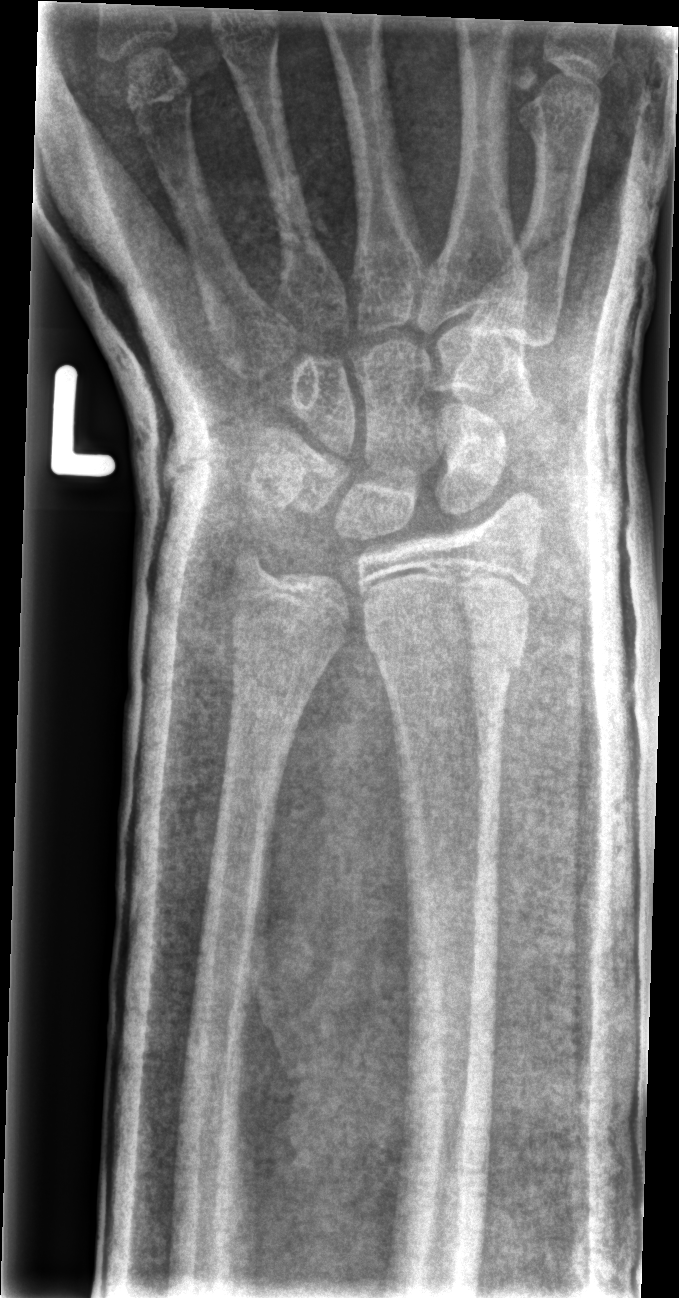 Left wrist plain radiograph of the wrist · AP projection · cast present · image 97.8 mm wide:
- Fracture classified AO/OTA 23r-M/3.1; 23u-E/7.
- One fracture at (left=362, top=624, right=527, bottom=684).